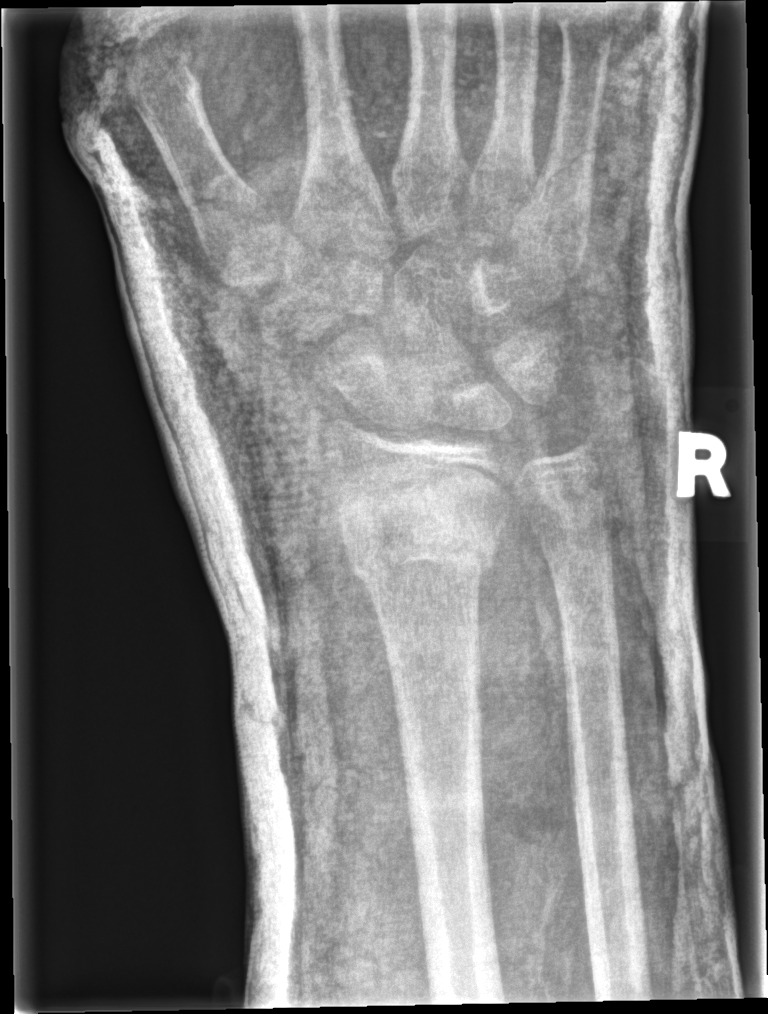
Posteroanterior view | right wrist XR | subsequent exam | imaged through cast | detector: Siemens:
AO classification: 23r-M/3.1; 23u-M/2.1; 23u-E/7
fracture: [336, 503, 501, 585]